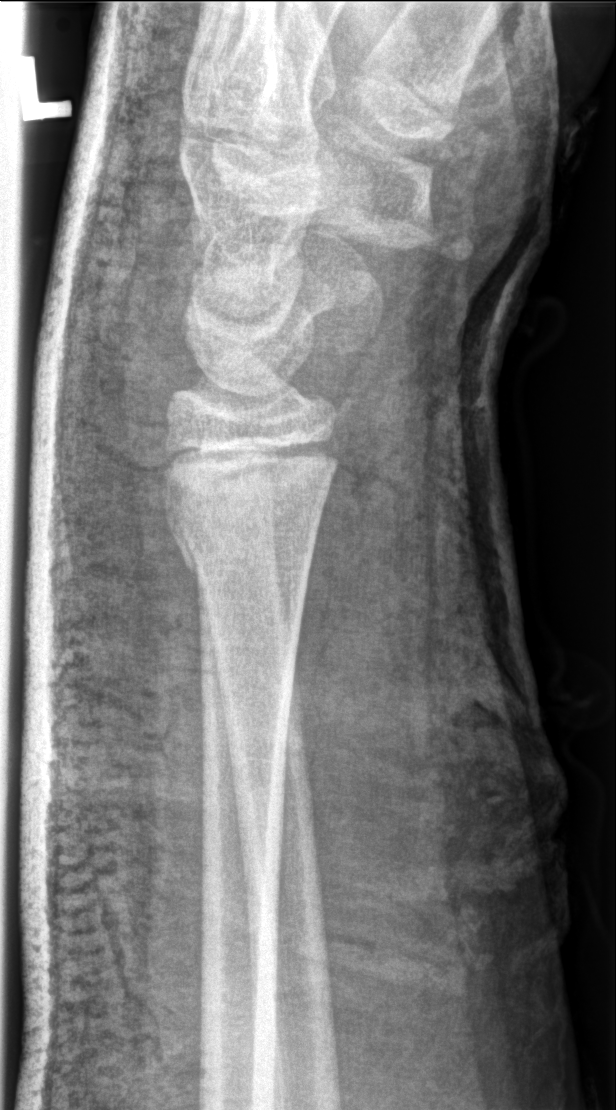
Lateral projection | left wrist plain radiograph of the wrist | age 13.3 y, male | cast in situ | image width 88.7 mm —
Fracture identified at bbox(167, 500, 327, 586).